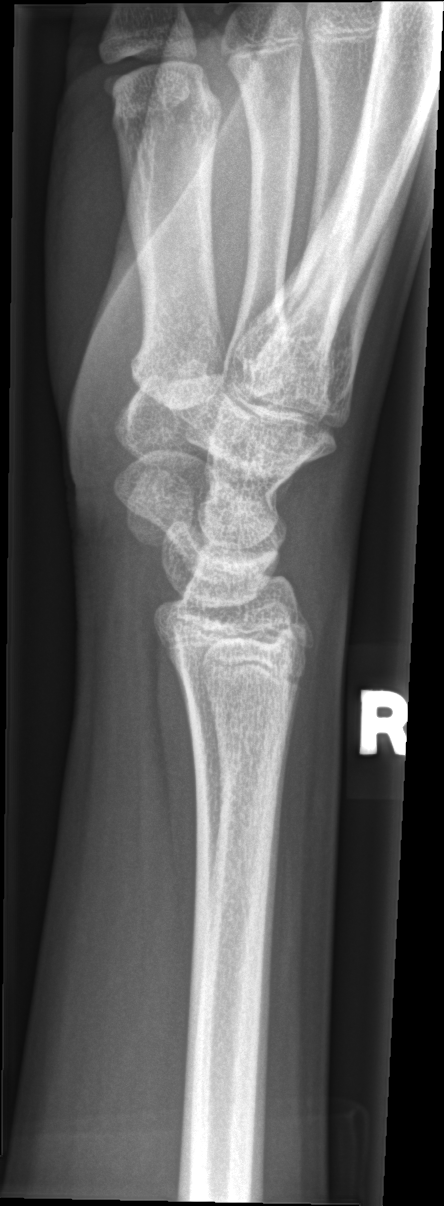 Lateral projection · Rt wrist XR · 14.4-year-old female · presentation radiograph.
fracture = none labeled